L plain radiograph of the wrist · lat · detector: Siemens —
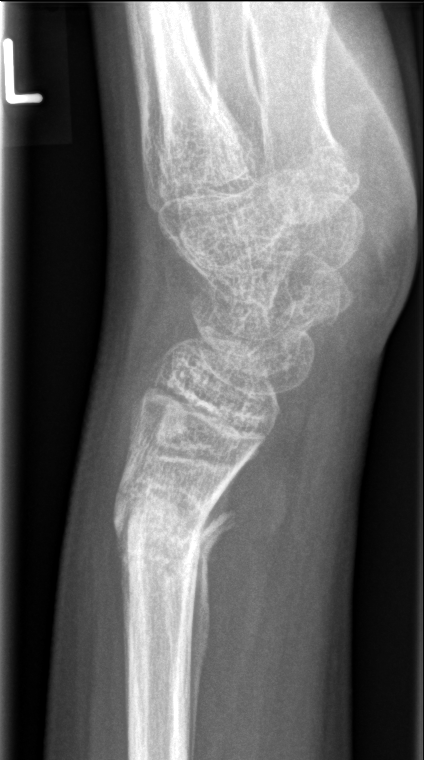

AO classification: 23-M/3.1; 23u-E/7
Bone fracture: 1 @ bbox(107, 481, 242, 562)
Periosteal new bone: bbox(187, 457, 248, 760), bbox(115, 505, 133, 738)